R wrist XR · PA/AP view · age 17.3 y, girl · 612x960:
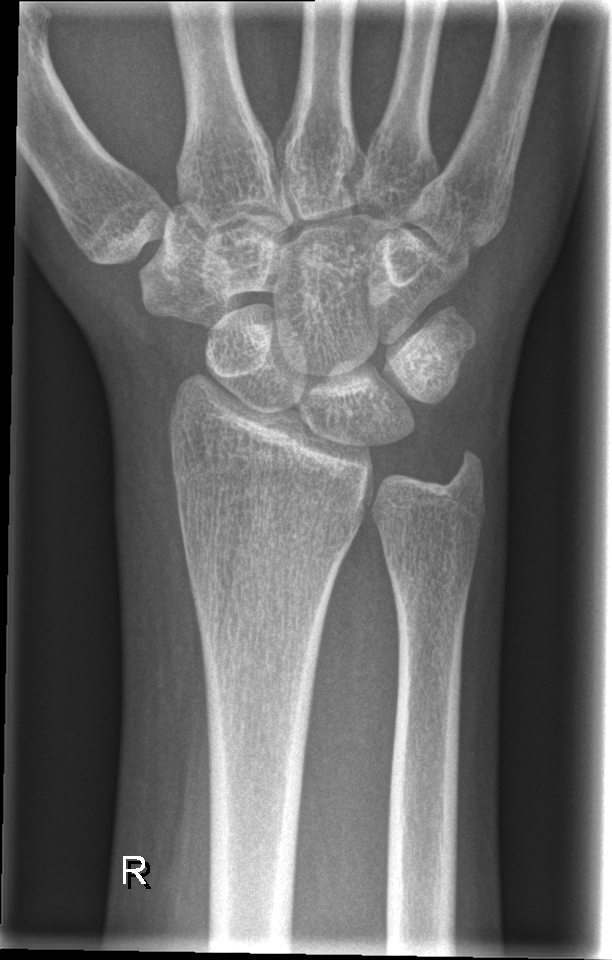

Fracture: none labeled.